Lt pediatric wrist radiograph; PA projection; female, 12.4 yo —
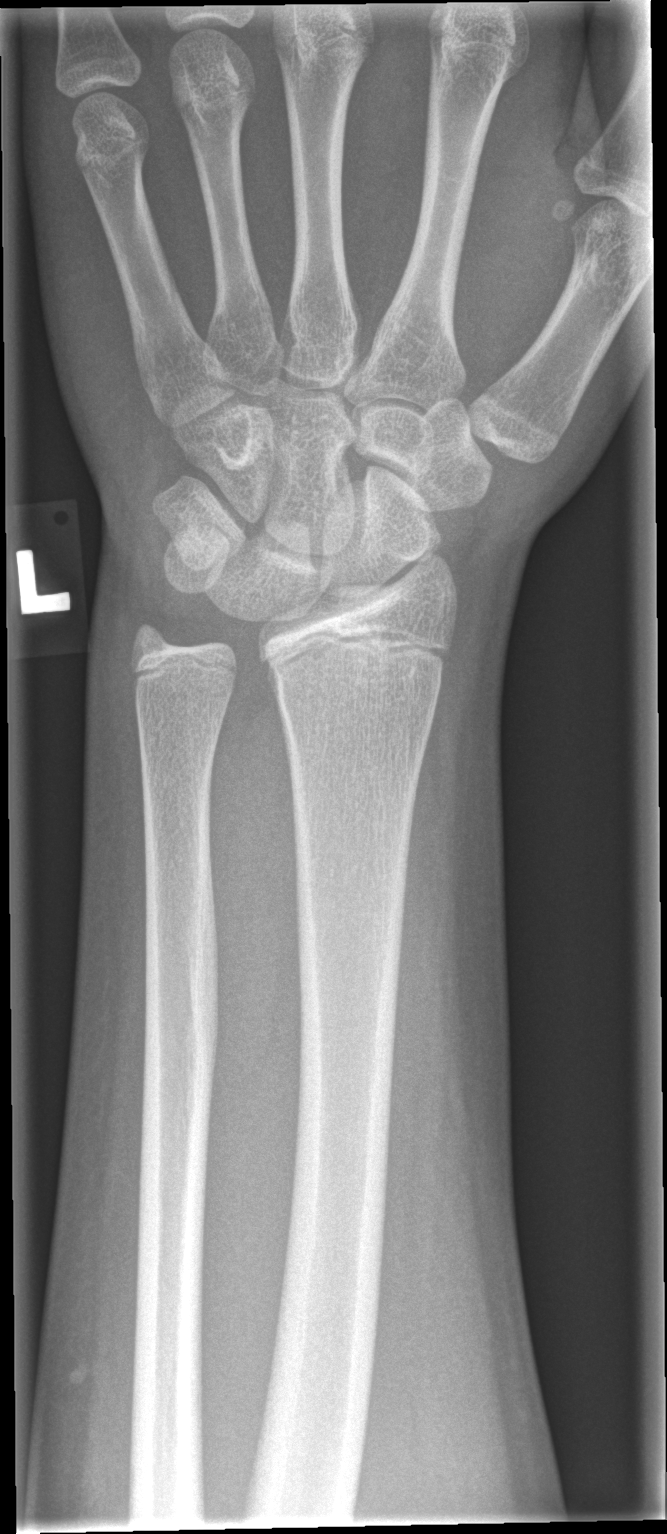 FINDINGS: No fracture bounding box.